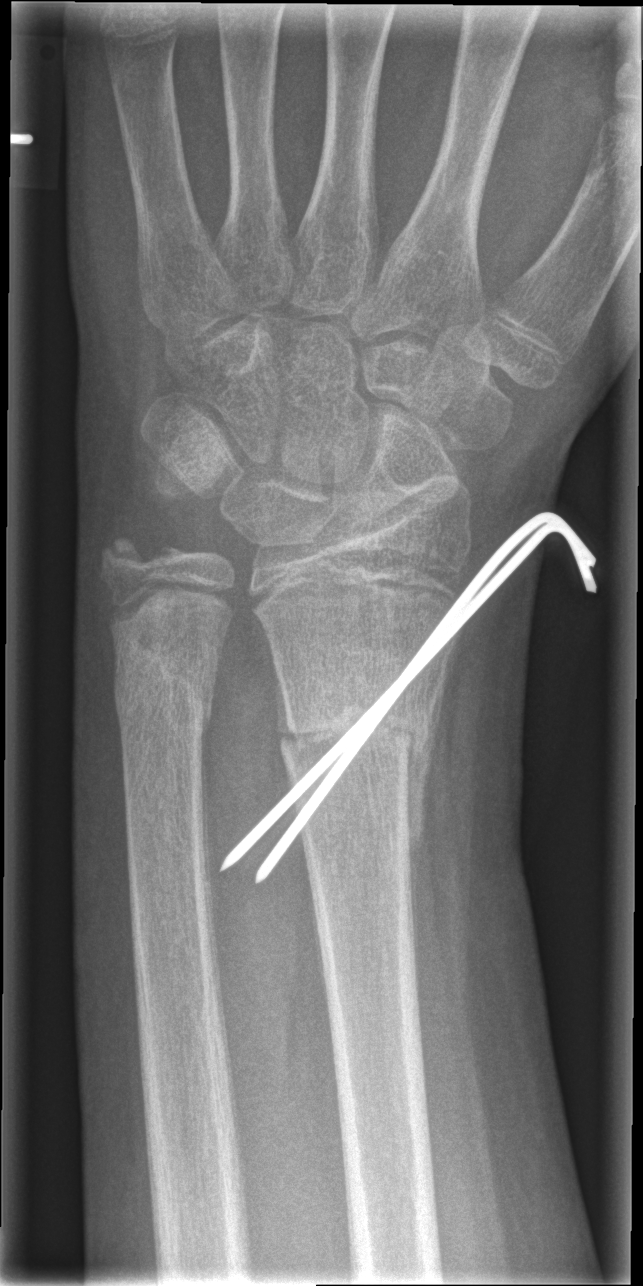
AP projection; left wrist plain film; 12.8y M; Siemens
Three bone fractures at bbox(275, 667, 438, 786) bbox(109, 626, 219, 737) bbox(96, 518, 187, 592). Periosteal thickening identified at bbox(406, 644, 456, 984) bbox(274, 656, 293, 739). One metallic implant at bbox(219, 504, 597, 884). AO/OTA classification: 23-M/3.1; 23u-E/7.